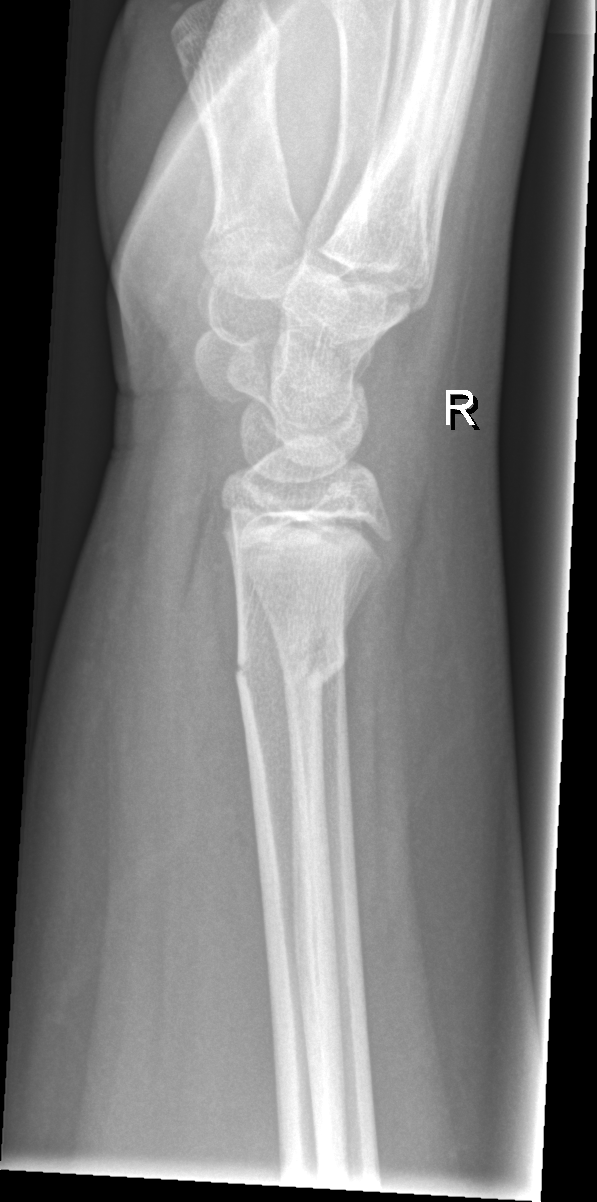 Lateral view | Rt plain radiograph of the wrist
One pronator sign at [165, 473, 285, 1101]. Fracture: [232, 626, 349, 705] [311, 458, 367, 530]. Soft-tissue swelling: [339, 396, 499, 1085].